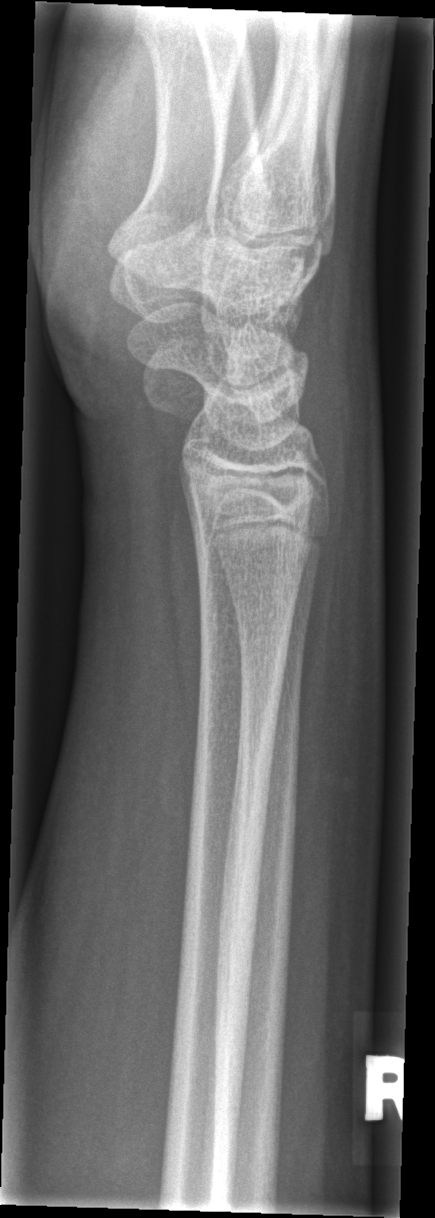
Right plain radiograph of the wrist | lat projection:
No fracture labeled.